Posteroanterior view · Lt wrist plain film —
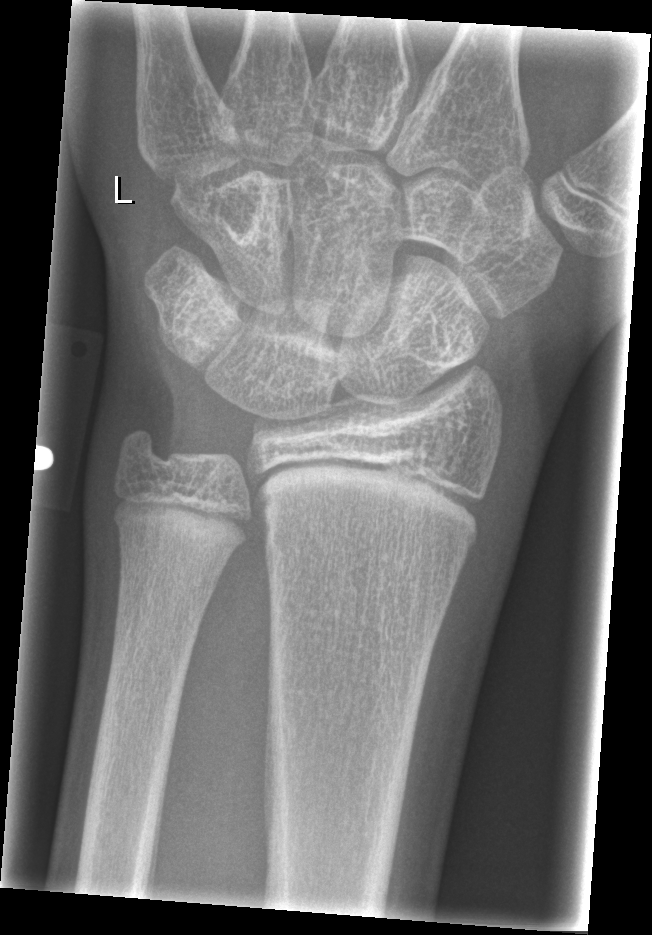 No fracture labeled.